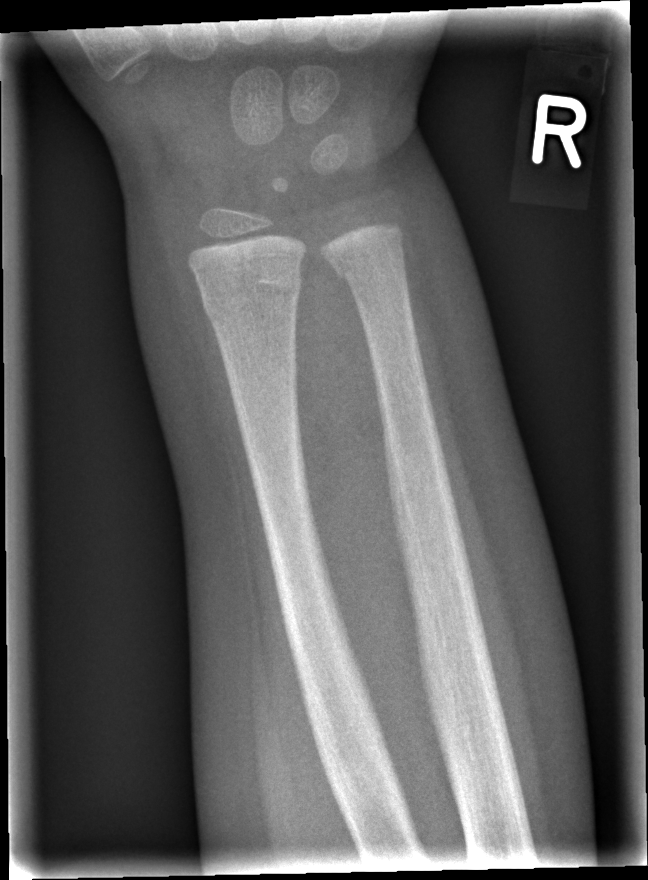 Posteroanterior projection | right wrist X-ray:
# coordinates are [x1, y1, x2, y2] in image pixels
fracture: [197, 262, 304, 323]; [331, 237, 409, 286]